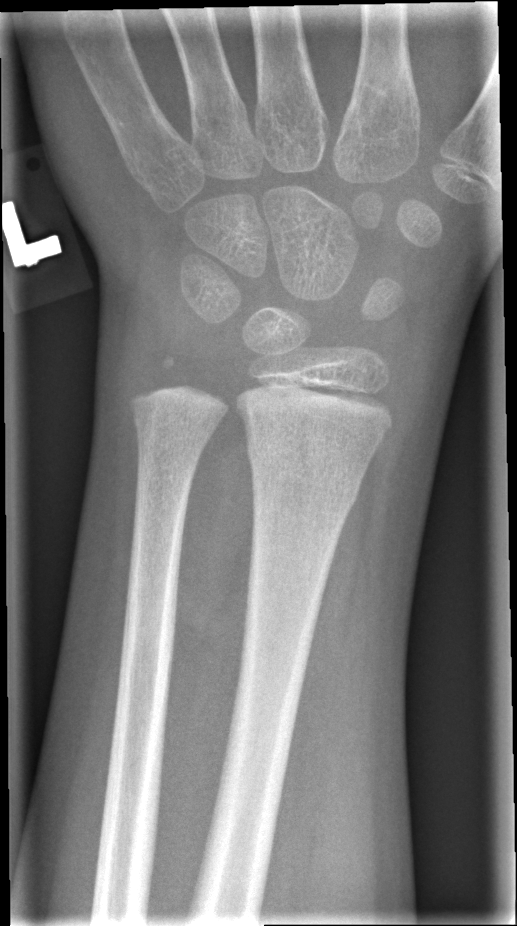

L plain radiograph of the wrist, frontal projection, Siemens.
- Bounding boxes in image-pixel xyxy.
- Bone fracture identified at (left=244, top=433, right=367, bottom=508).